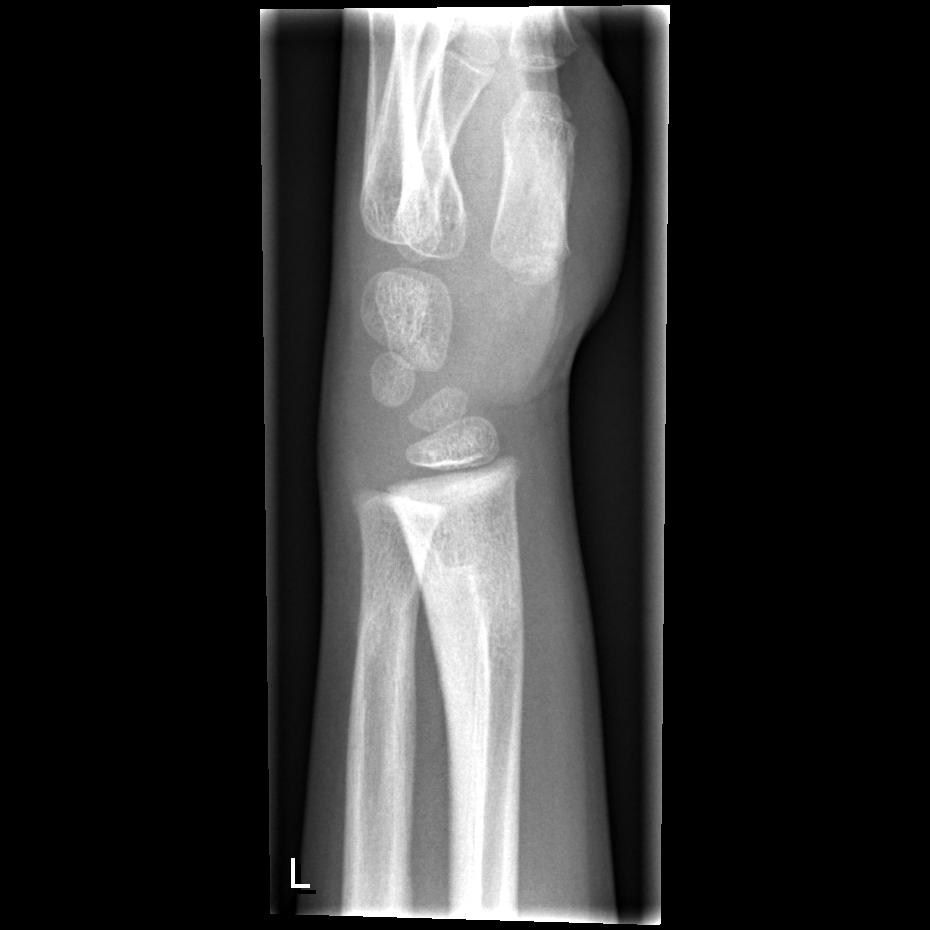
Lat view | left wrist XR | acquired on Agfa | 930 x 930 px —
Fx: (left=420, top=552, right=531, bottom=727) (left=352, top=596, right=420, bottom=655). AO/OTA classification: 23-M/3.1.